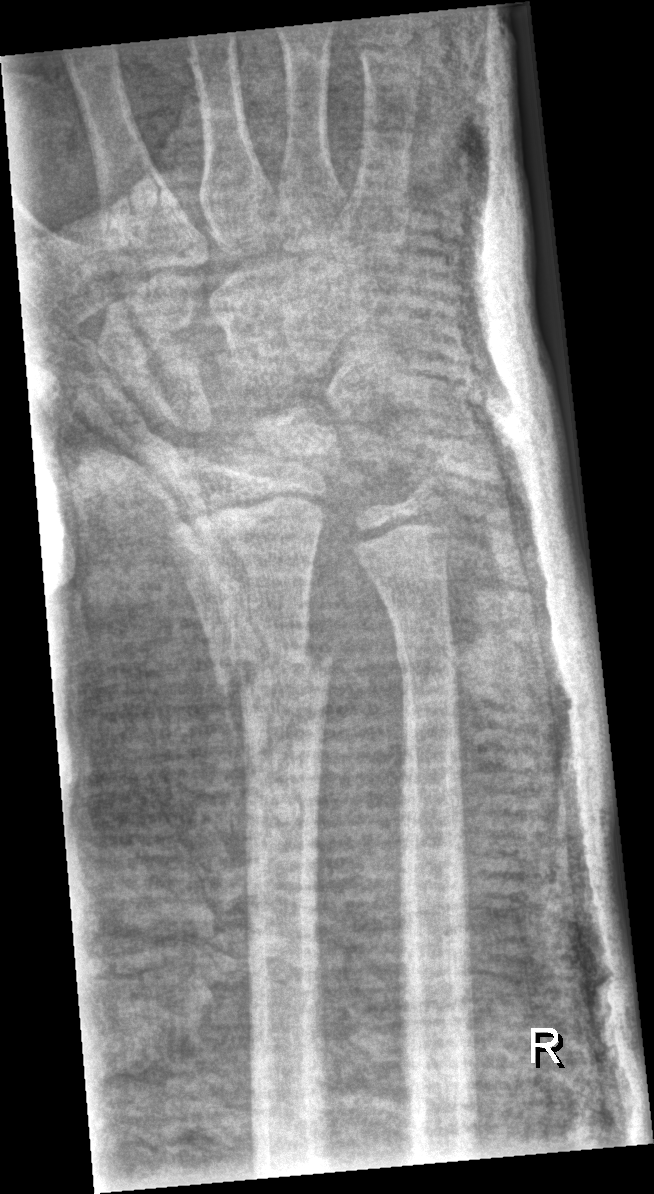 Rt wrist X-ray · PA/AP projection · age 9.4 y, boy · detector: Siemens:
FINDINGS — AO/OTA classification: 23-M/3.1. Two bone fractures at (left=207, top=616, right=339, bottom=720); (left=392, top=625, right=462, bottom=701).